Left wrist pediatric wrist radiograph | lateral projection | pediatric patient (female, age 10.4)

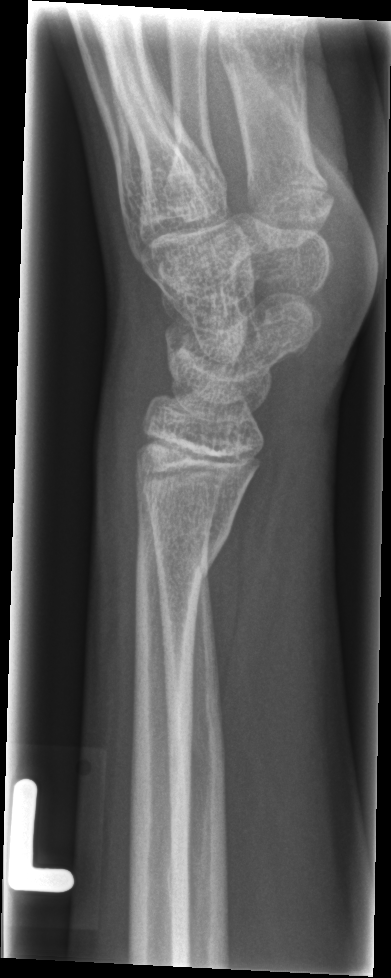

(bounding boxes in image-pixel xyxy)
fracture = bbox(132, 522, 236, 590)
AO code = 23r-M/2.1